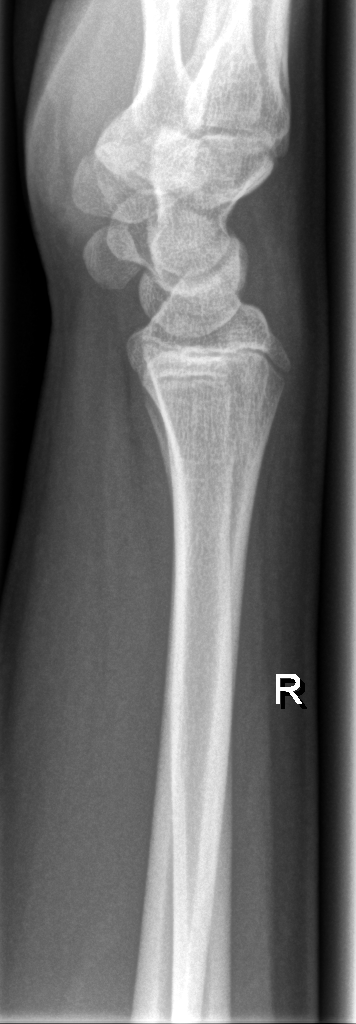

Right wrist radiograph, lat projection, girl, 14.1 yo —
* No fracture labeled.